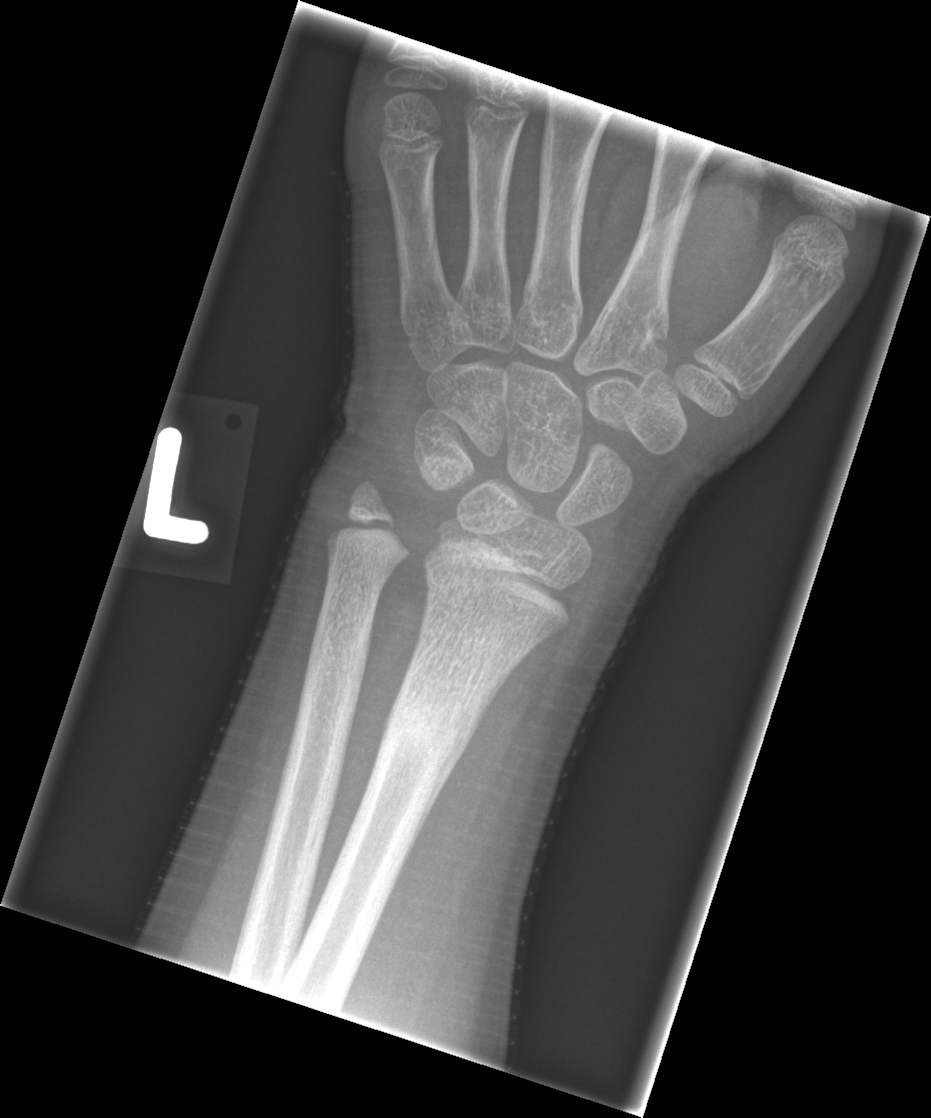 Left wrist X-ray, frontal.
Boxes as x1,y1,x2,y2 (top-left / bottom-right, pixel units).
Periosteal reaction: (399, 694, 497, 870).
Fracture: (377, 690, 475, 771) (300, 631, 369, 699).